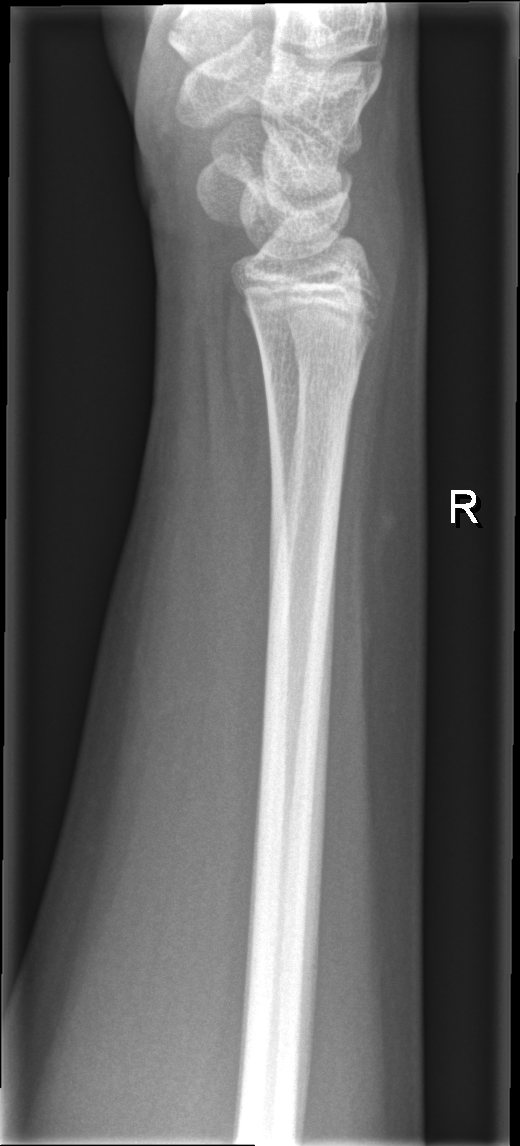

Right wrist XR, lat view, 520 x 1146 px:
Fx = 258 352 364 410